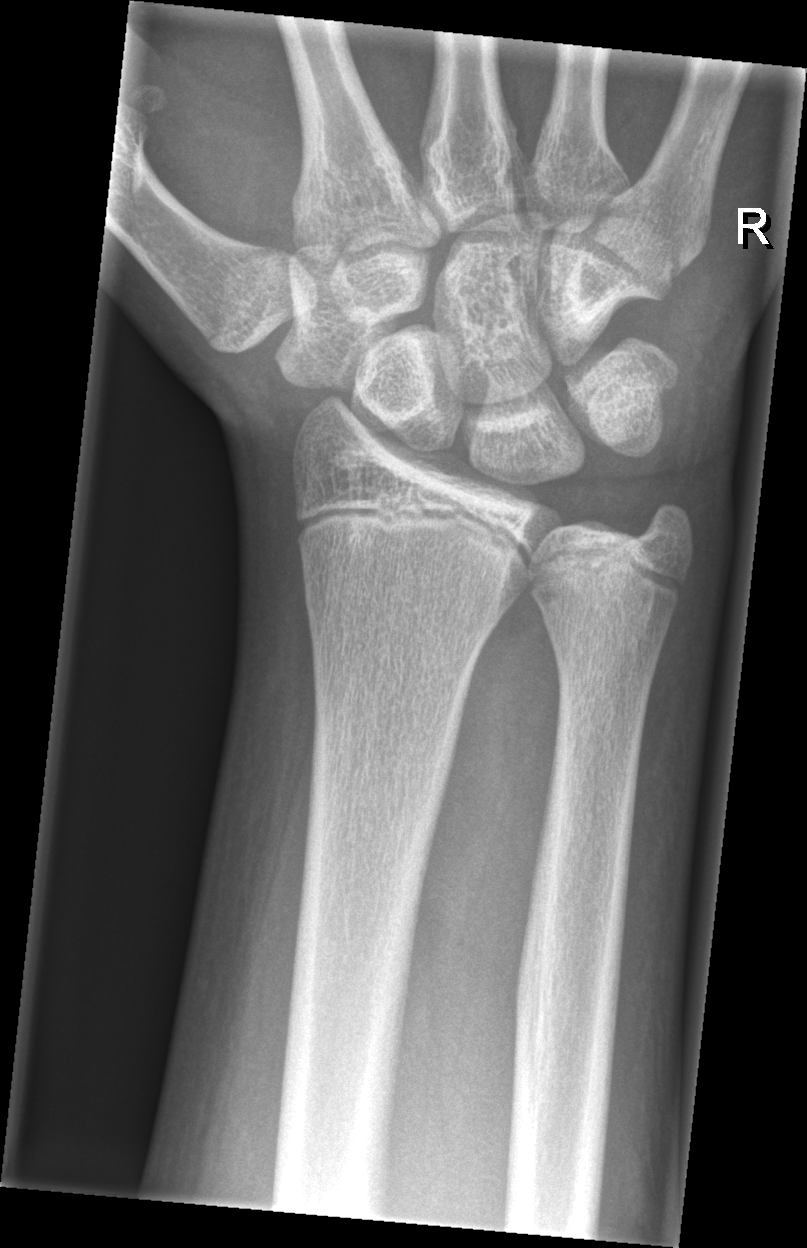 Right wrist radiograph · AP · index exam · detector: Siemens —
No fracture bounding box.